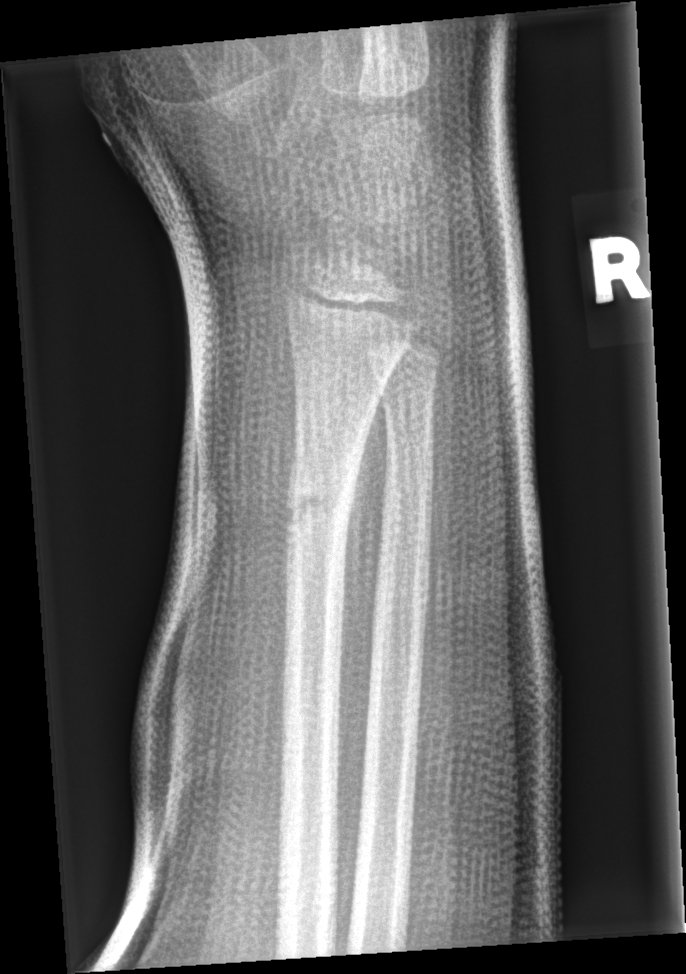
Right wrist plain radiograph of the wrist, lateral view, male, 6.9 yo:
(bounding boxes in image-pixel xyxy)
AO classification = 23r-M/3.1
Fx = 1 @ [277, 466, 364, 542]